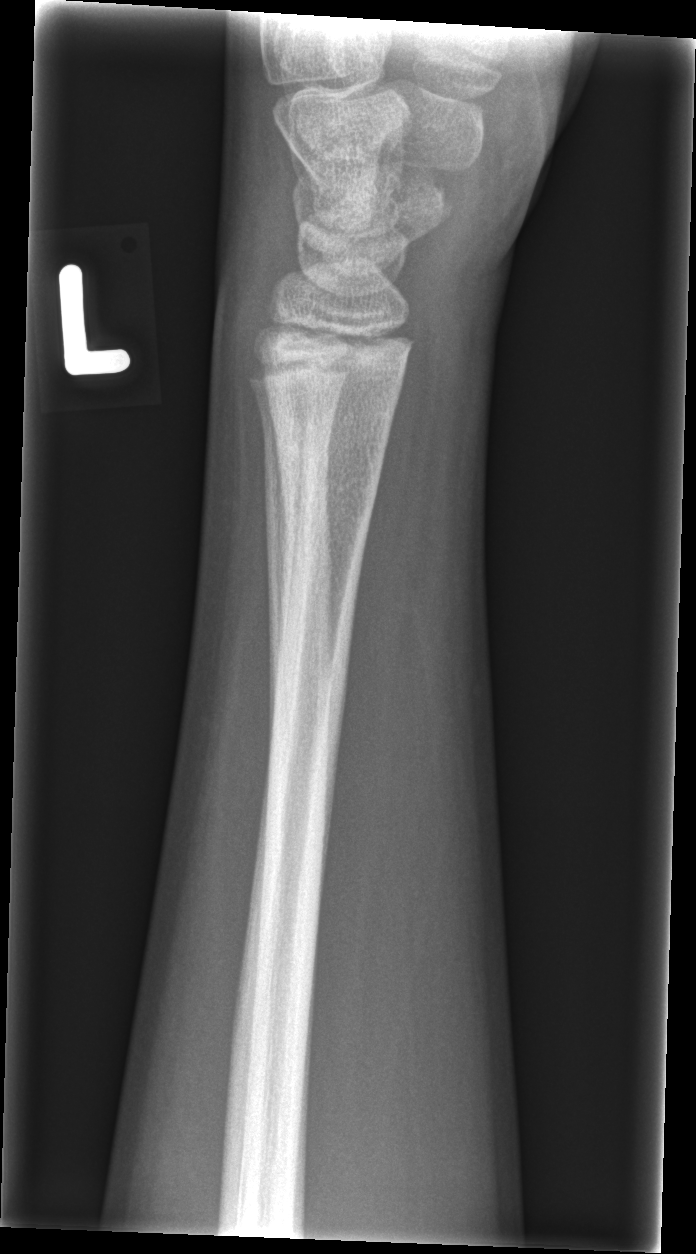

Lateral projection, left plain radiograph of the wrist, pediatric patient (male, age 14.2), 696 x 1254 px
• Boxes as x1,y1,x2,y2 (top-left / bottom-right, pixel units).
• Fracture identified at (260, 367, 401, 560).